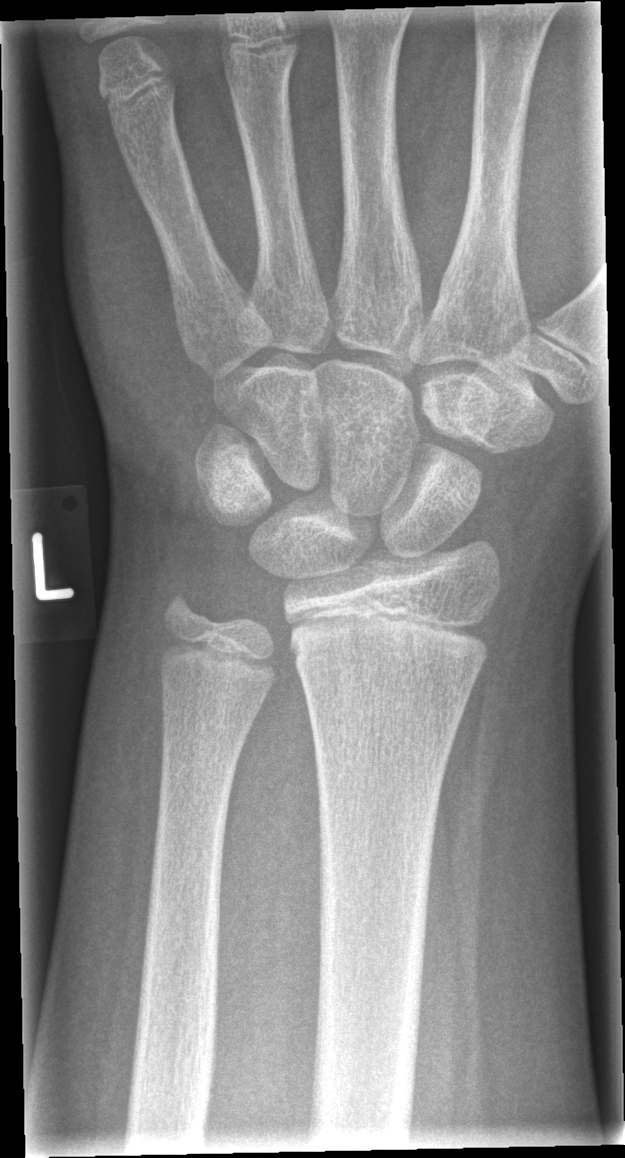 Lt wrist X-ray; AP view; 10.8y M
* Fx: none.